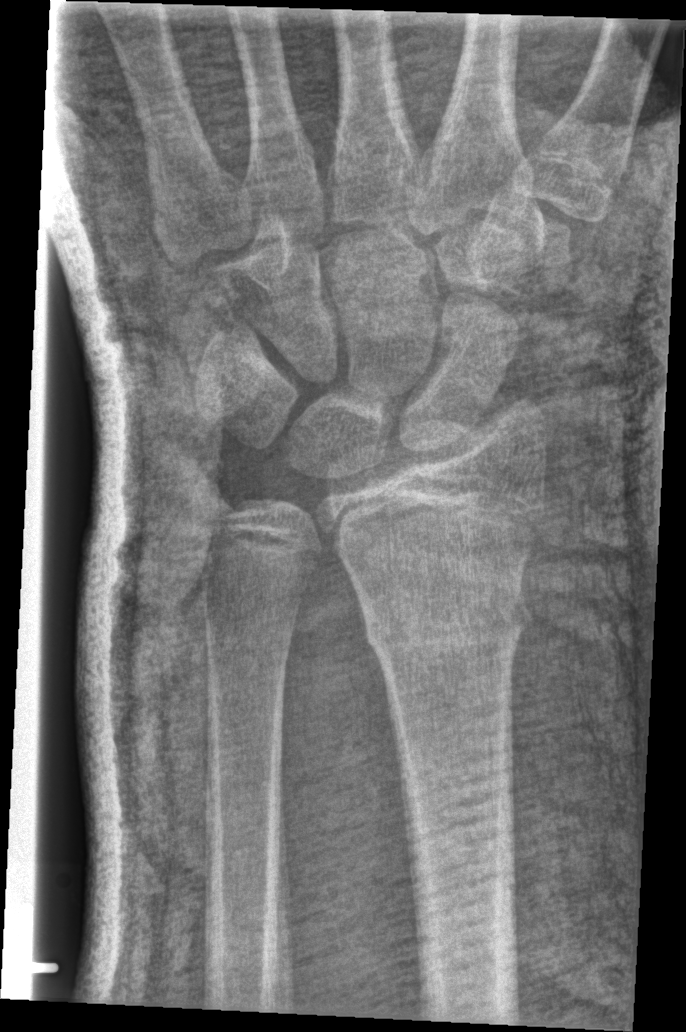
Left wrist plain radiograph of the wrist, AP, follow-up, 686x1032
Q: AO code?
A: AO/OTA classification: 23r-M/2.1
Q: Fracture present?
A: Bone fracture identified at <361,583>-<531,662>